PA/AP view · L plain radiograph of the wrist

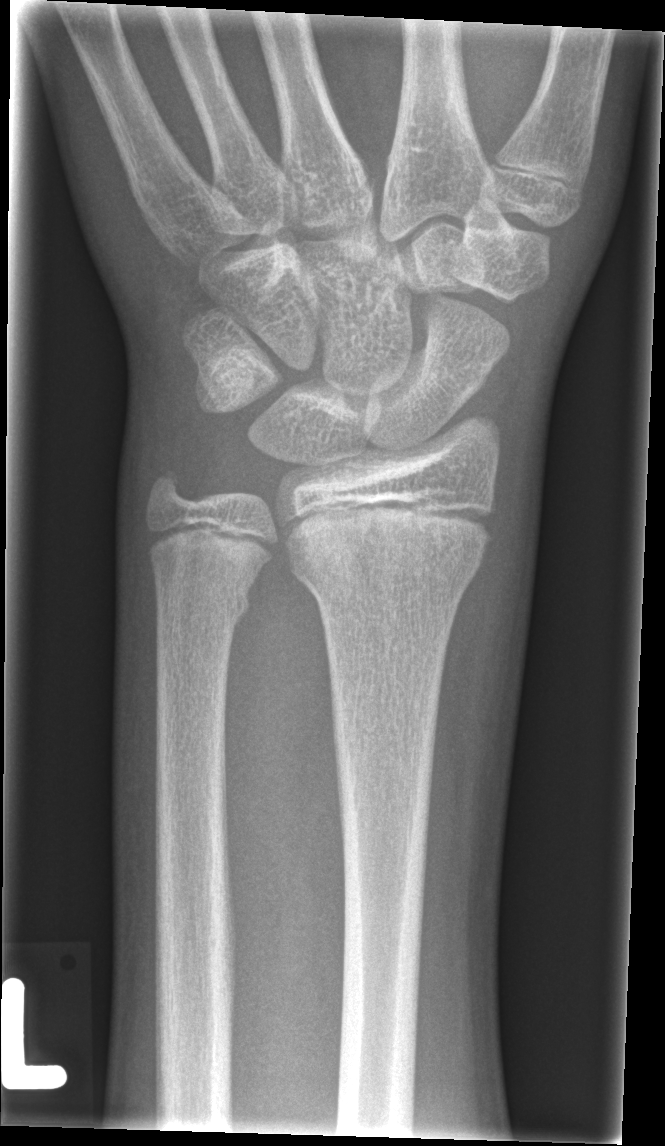
AO/OTA classification: 23-M/2.1; 23u-E/7. Fracture identified at bbox(286, 527, 486, 612); bbox(151, 574, 254, 635); bbox(140, 454, 203, 520).